Lt wrist plain film; lateral; 13.2y M; imaged through cast 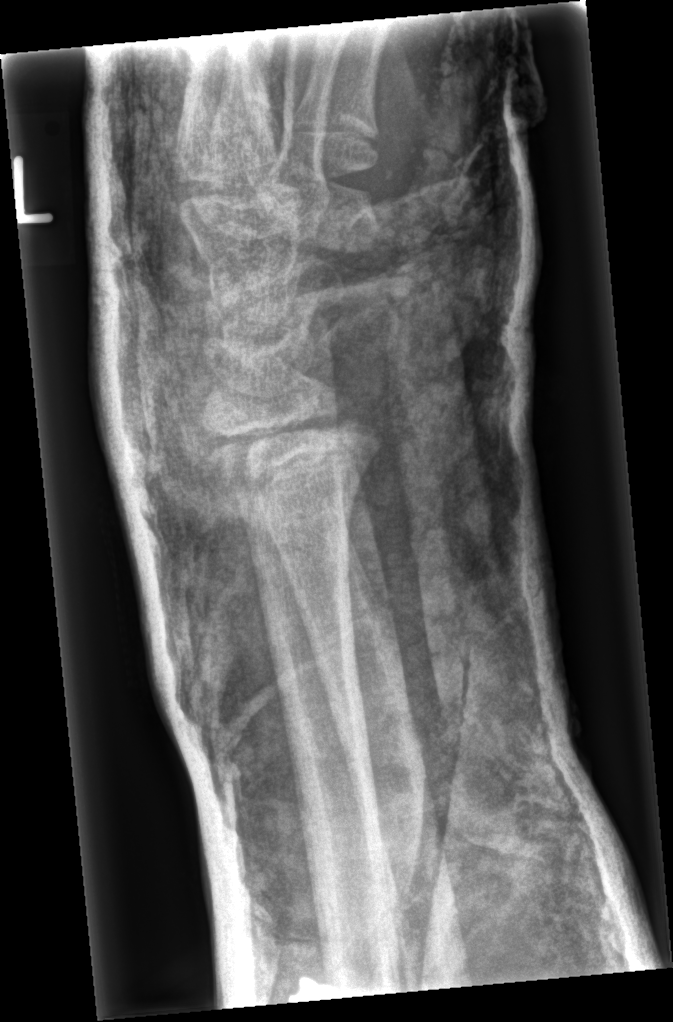
FINDINGS: (coordinates are [x1, y1, x2, y2] in image pixels) Fracture classified AO/OTA 23r-E/2.1; 23u-E/7. One Fx at 209,404,385,517.